Lat projection; left wrist radiograph; age 13.8 y, girl
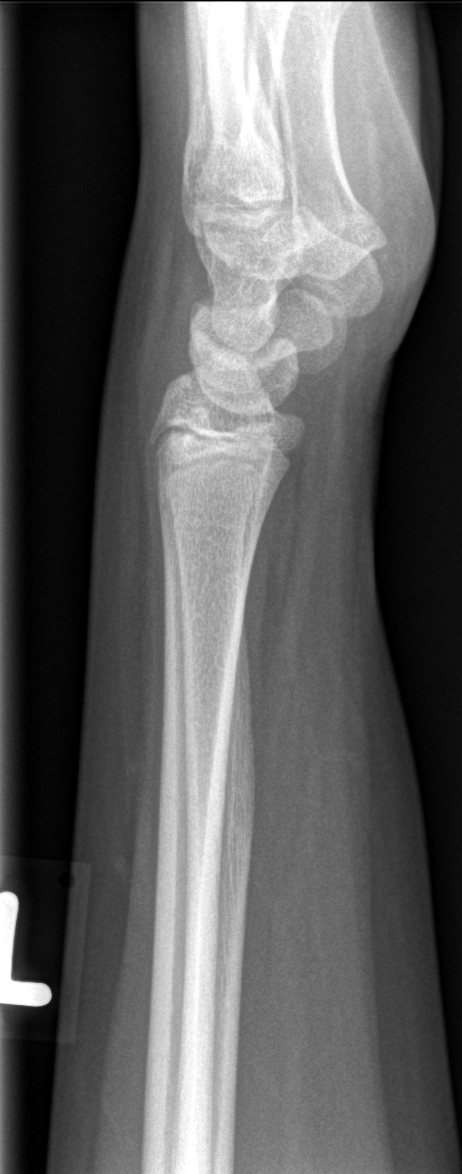

FINDINGS — No Fx annotated.